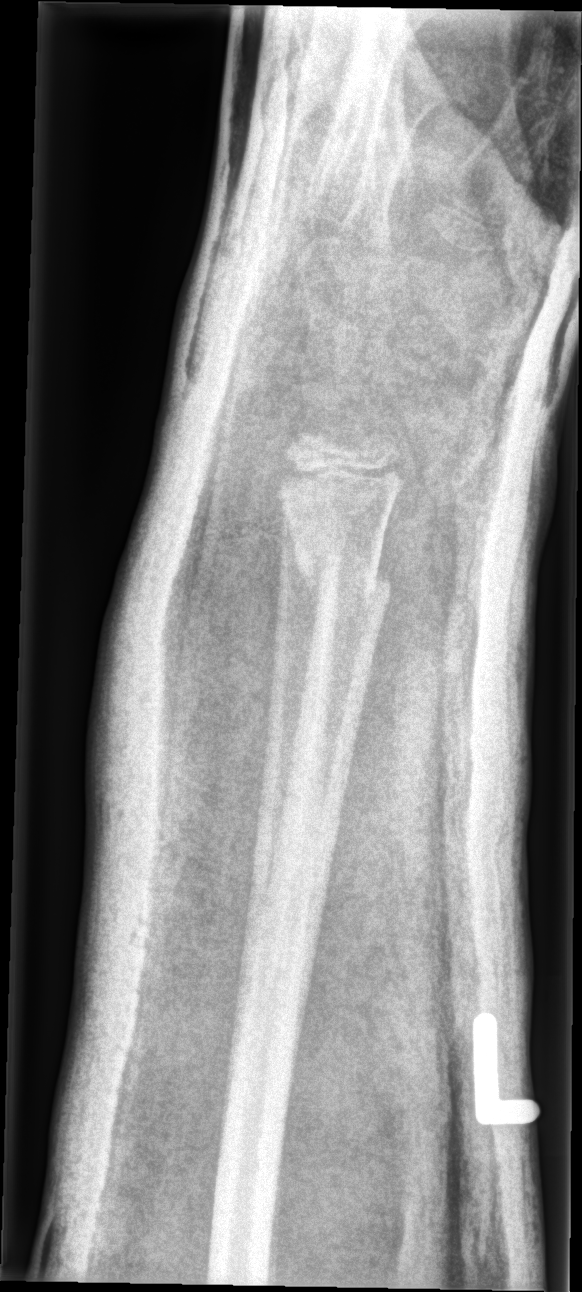
L plain radiograph of the wrist; lat view; image width 83.8 mm; 582 x 1292 px.
* Bone fracture: 291,541,394,611.
* Fracture classified AO/OTA 23r-M/3.1.